Left pediatric wrist radiograph | posteroanterior | boy, 13.1 yo | detector: Siemens — 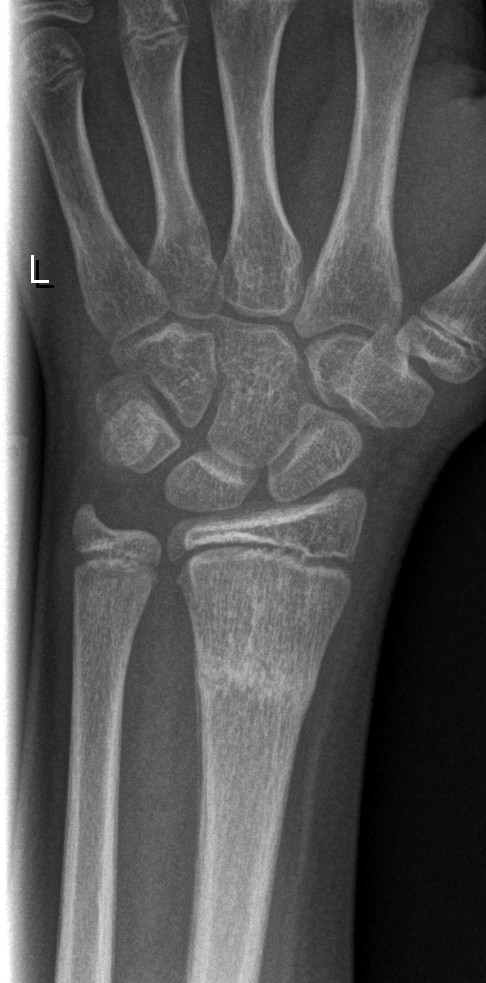 • Fractures — [x1=194, y1=645, x2=317, y2=708]; [x1=63, y1=489, x2=116, y2=541].
• Periosteal reaction identified at [x1=190, y1=635, x2=205, y2=854].